PA projection; right wrist pediatric wrist radiograph; 13y F.

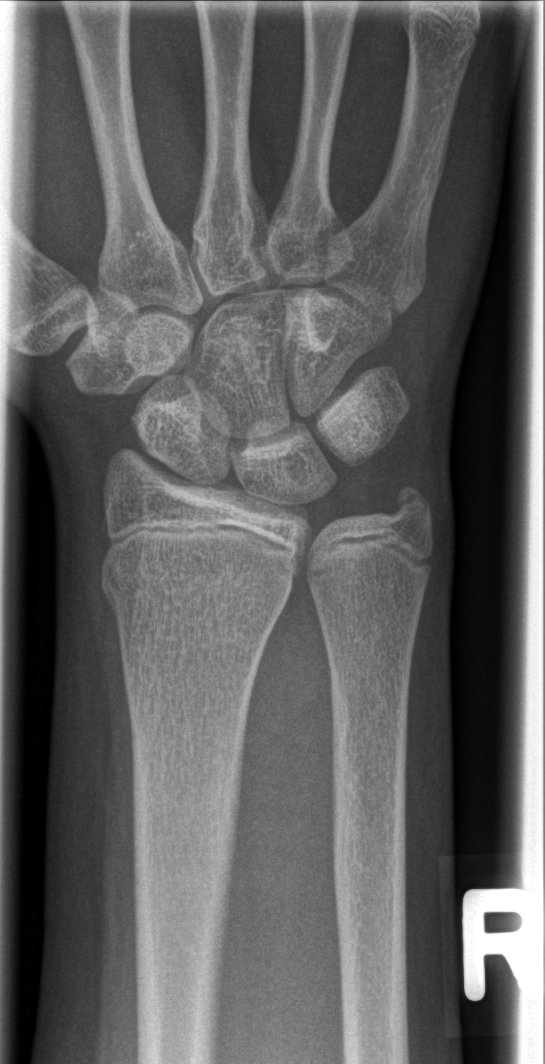 # coordinates are [x1, y1, x2, y2] in image pixels
fracture: 95 549 301 622; 381 480 436 543
ao: 23r-M/2.1; 23u-E/7